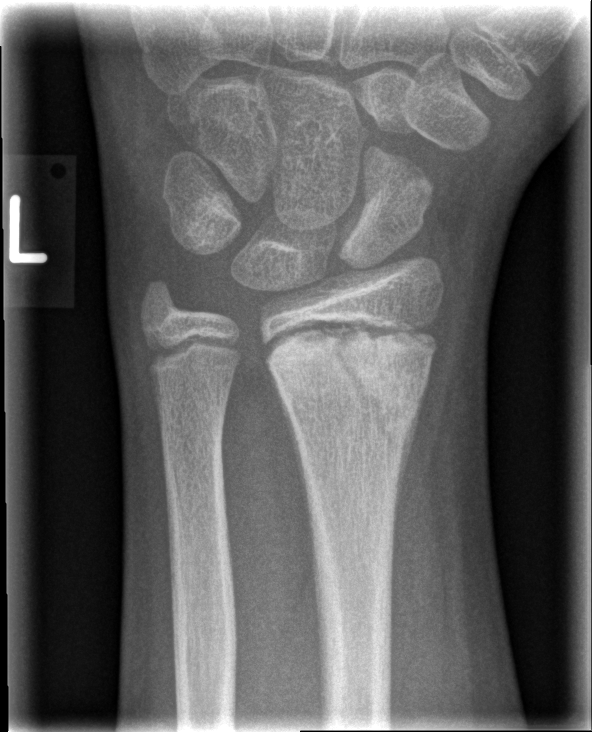
Left wrist plain radiograph of the wrist · posteroanterior · age 12.2 y, boy · 85.2 mm image width:
Two periosteal reaction at (268, 366, 313, 557); (394, 382, 428, 536). Fracture identified at (269, 299, 437, 447). Osteopenic.